Left wrist XR · AP · age 12.9 y, male — 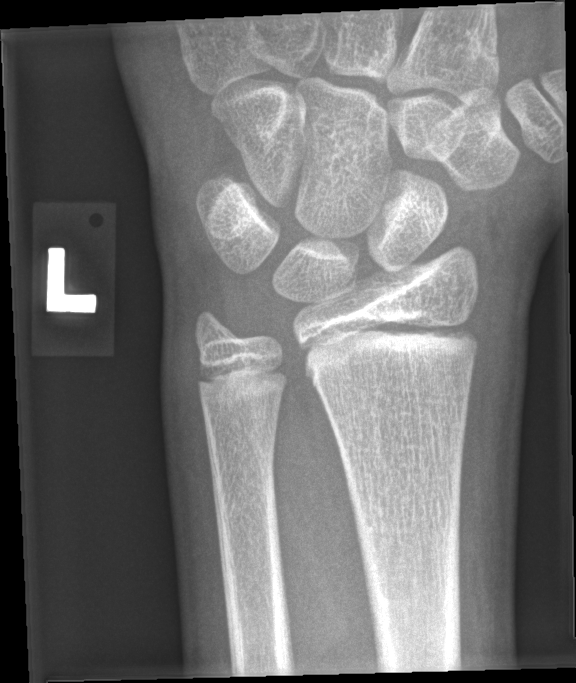
Bone fracture: none labeled